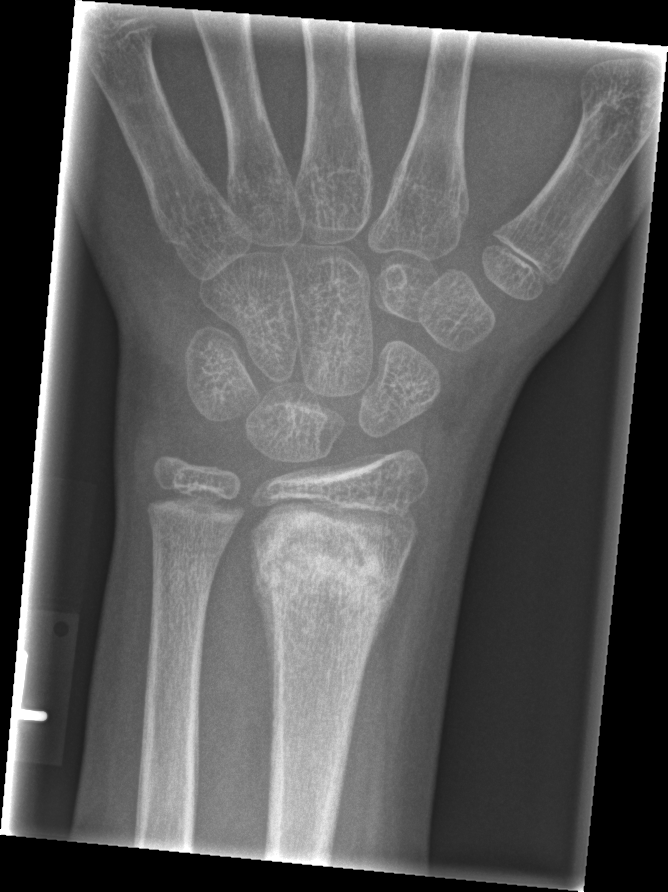 Frontal view | left wrist plain radiograph of the wrist —
Fx = bbox(250, 508, 402, 635)
Periosteal thickening = bbox(248, 533, 279, 760) bbox(368, 549, 409, 655)